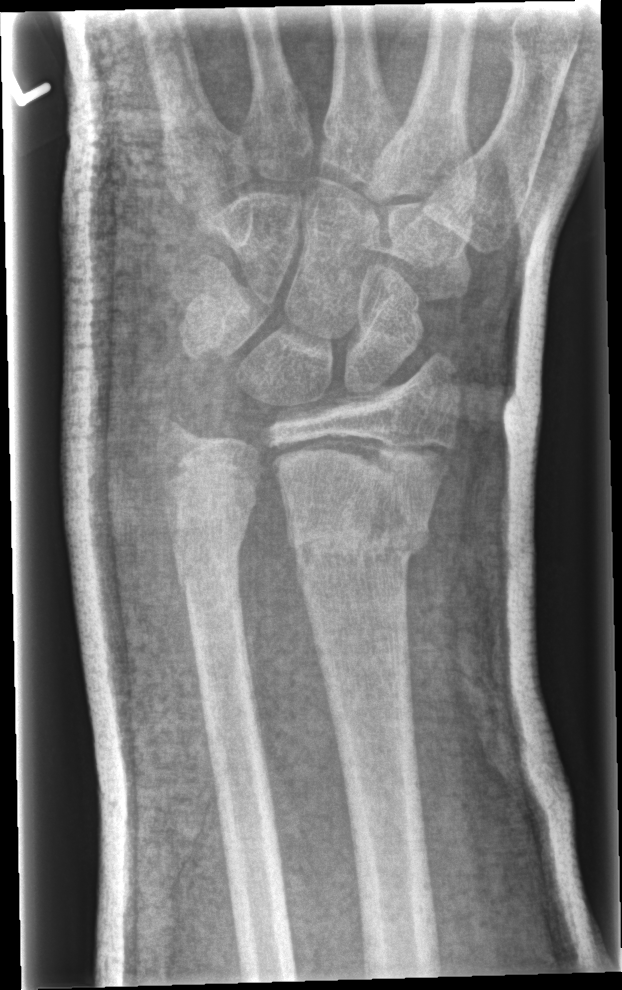

PA/AP projection | Lt plain radiograph of the wrist | imaged through cast
Pixel coordinates, top-left origin, xyxy.
AO/OTA classification: 23-M/3.1; 23u-E/7.
Three Fx at bbox(285, 485, 432, 582); bbox(173, 518, 247, 593); bbox(151, 401, 210, 458).